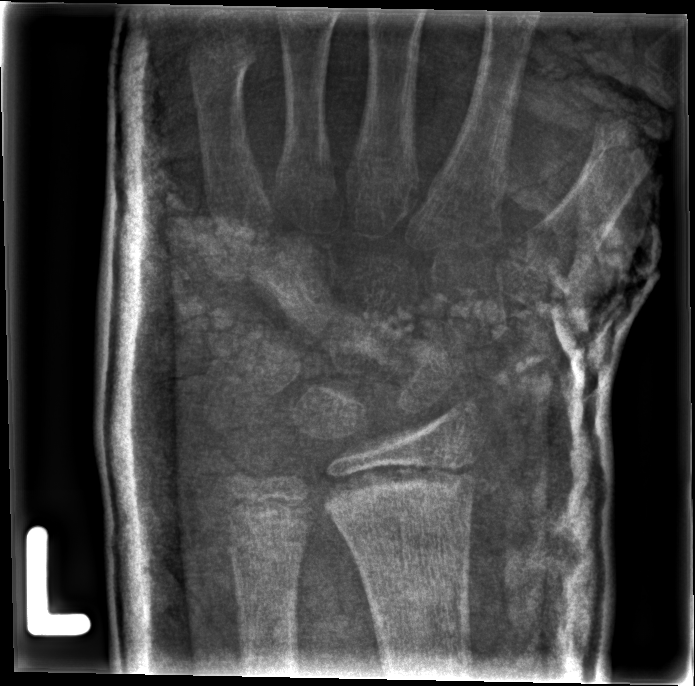

AP projection, left wrist XR, 10.9y M —
AO/OTA: 23r-E/2.1
Bone fracture: [320, 446, 485, 543]